Lt wrist X-ray; PA/AP; pediatric patient (boy, age 11.7); index exam — 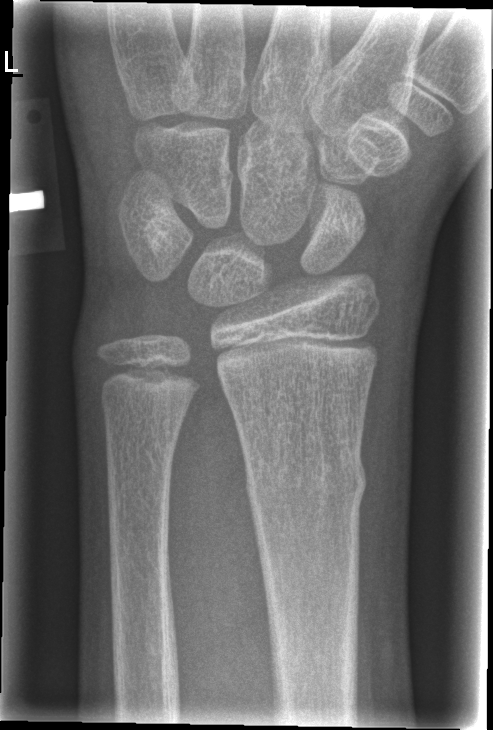

Q: Is there a fracture?
A: Fx — (left=242, top=447, right=369, bottom=515)